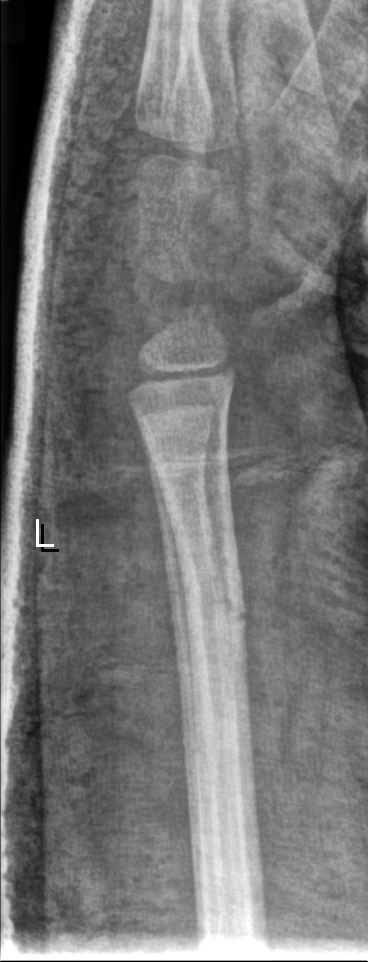
Left wrist plain film; lat; age 7.2 y, male; Siemens; 368 by 962 pixels
Bone fracture identified at bbox(181, 594, 251, 644). AO/OTA classification: 22r-D/2.1.